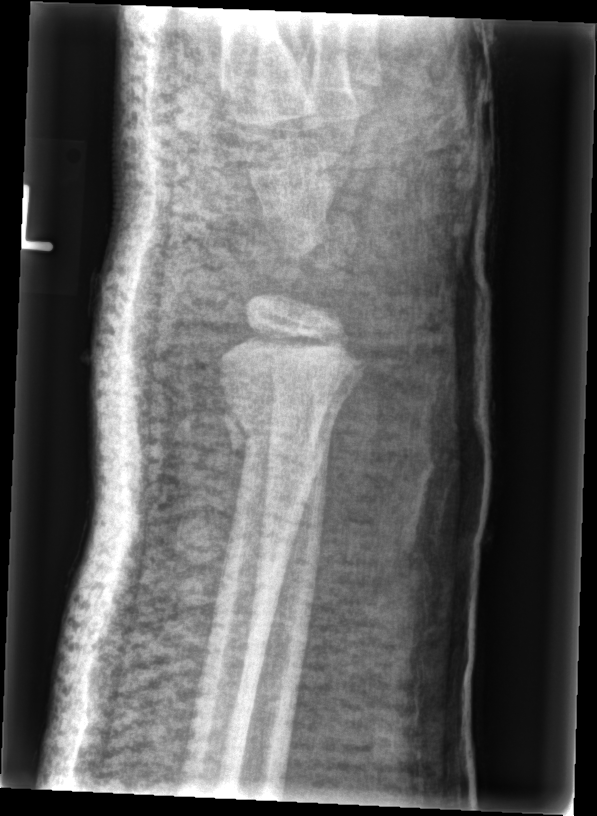
Lat projection | L plain radiograph of the wrist | boy, 9.1 yo | follow-up study | cast in situ.
Q: Fracture present?
A: One Fx at [223, 388, 337, 473]